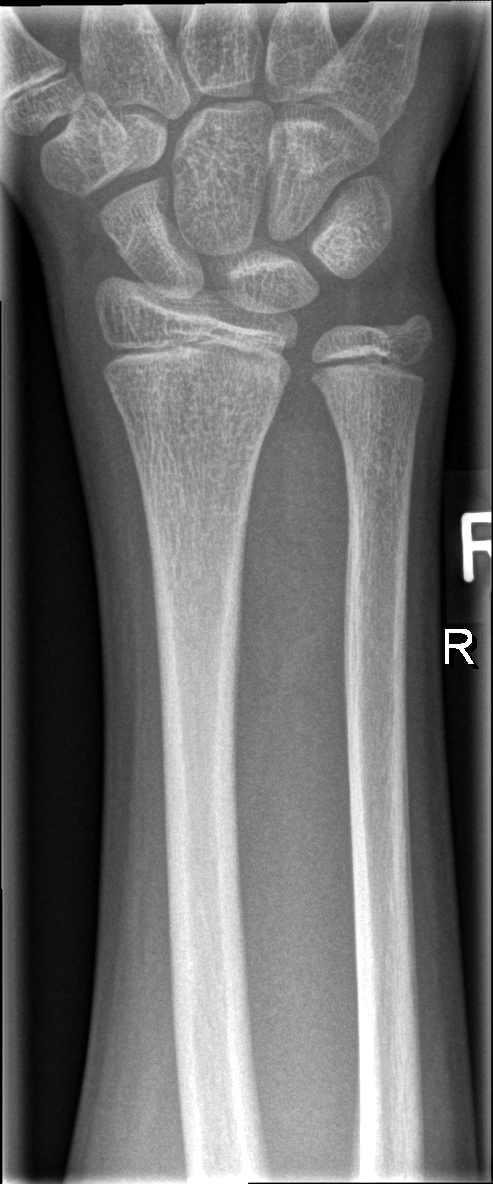

PA | Rt wrist plain film | male, 14.2 yo | initial study
Bone fracture: present but not clearly seen in this view
AO code: 23r-M/2.1